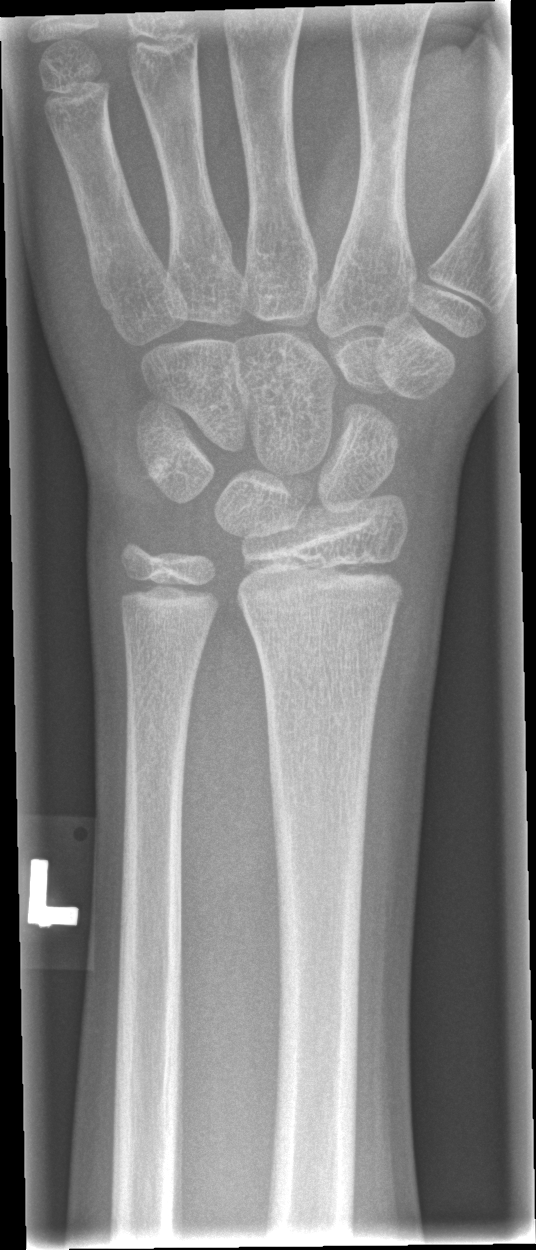

PA/AP, Lt wrist XR
FINDINGS: No fracture annotation.